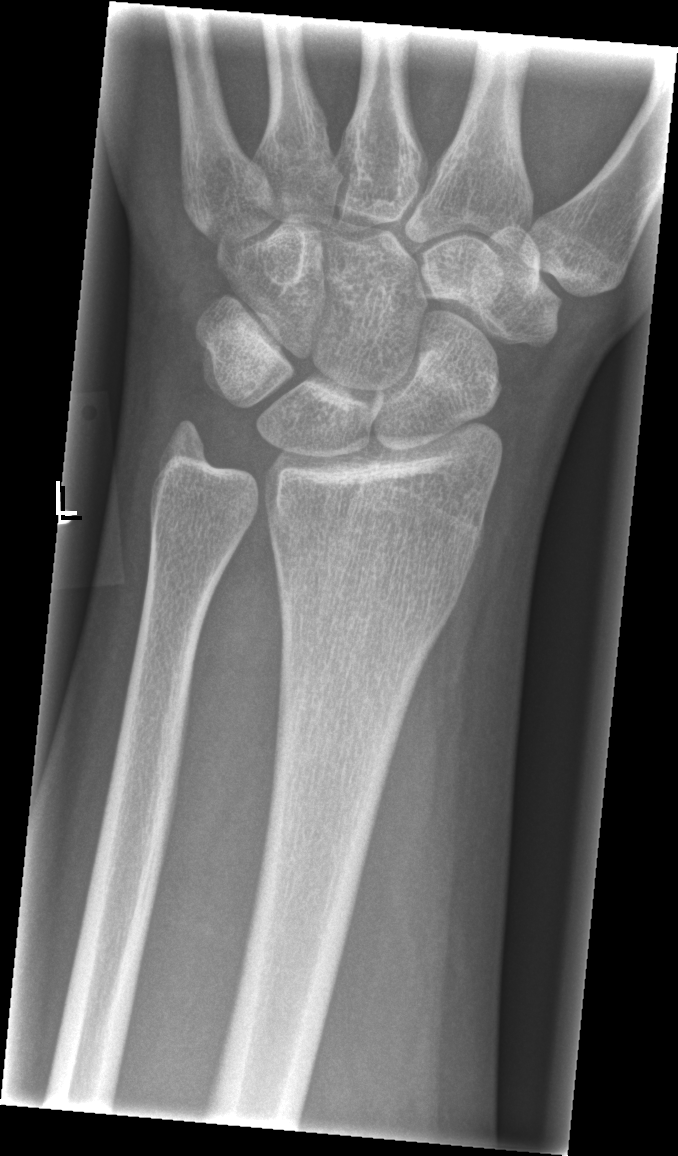 Frontal · Lt wrist XR · image width 97.6 mm.
• No fracture annotation.